Right wrist plain film; lateral view; subsequent exam; 574 by 1276 pixels —
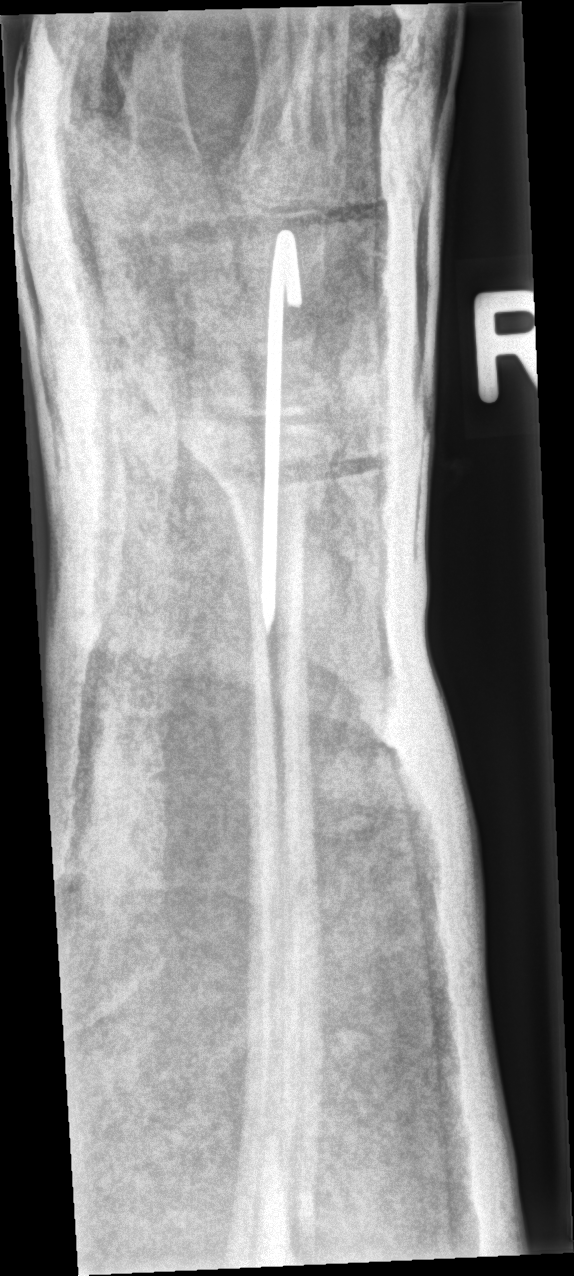

• Metal identified at <261,230>-<304,638>.
• Fracture classified AO/OTA 23-E/2.1.
• Fracture present but not clearly seen in this view.